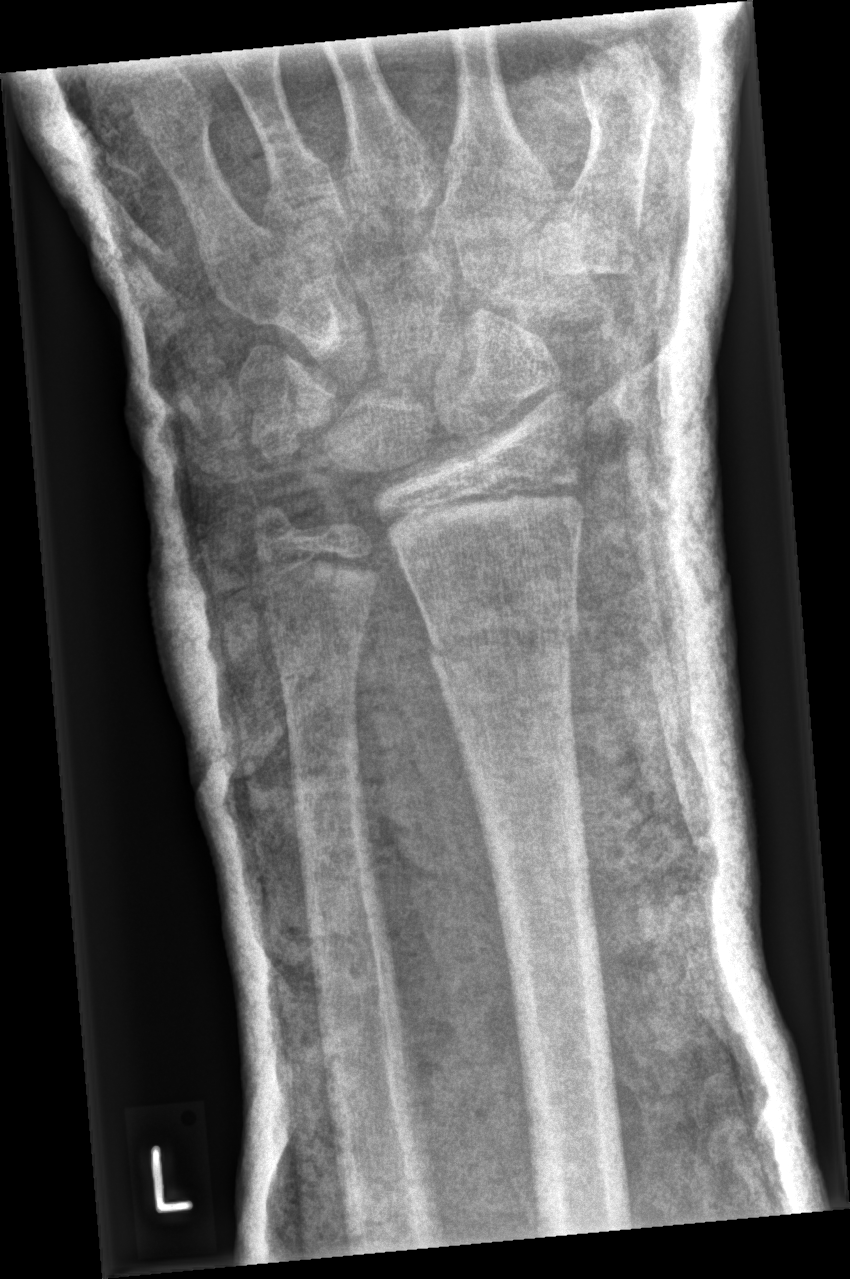

Frontal view; left wrist plain film; pediatric patient (male, age 11.9); follow-up study; in cast
- Bone fractures — 423 592 581 674
  243 494 313 561.
- Fracture classified AO/OTA 23r-M/3.1; 23u-E/7.